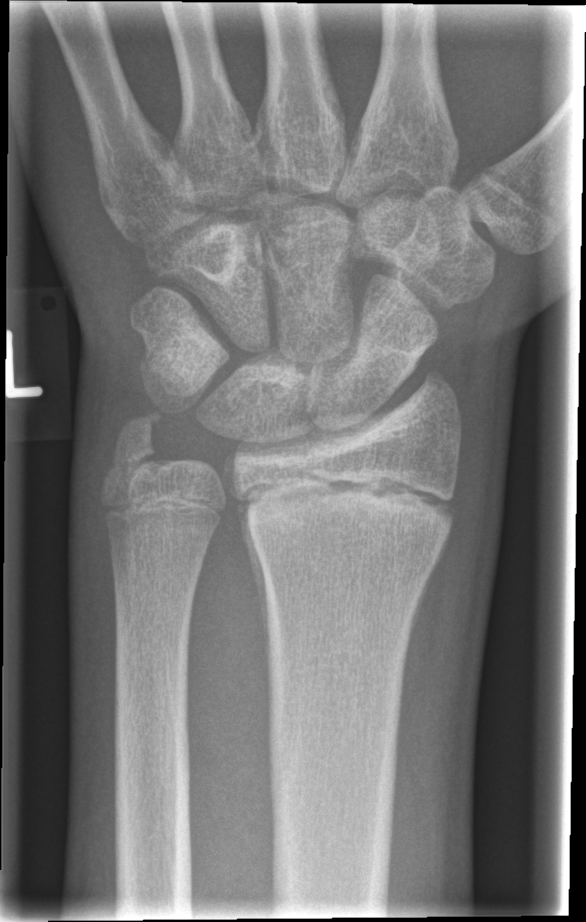

Frontal view · L wrist radiograph · 15.3-year-old male —
• Fracture identified at (225, 455, 457, 567) (97, 408, 167, 476).
• Periosteal reaction: (239, 503, 272, 697).
• AO code 23r-E/2.1; 23u-E/7.
• Decreased bone density (osteopenia).